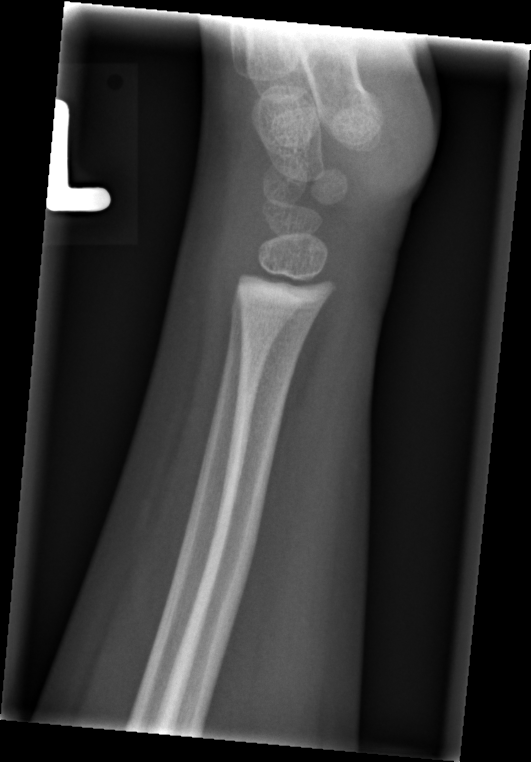
L wrist XR, lat:
{"fracture": "none labeled"}